Left wrist pediatric wrist radiograph · PA/AP view 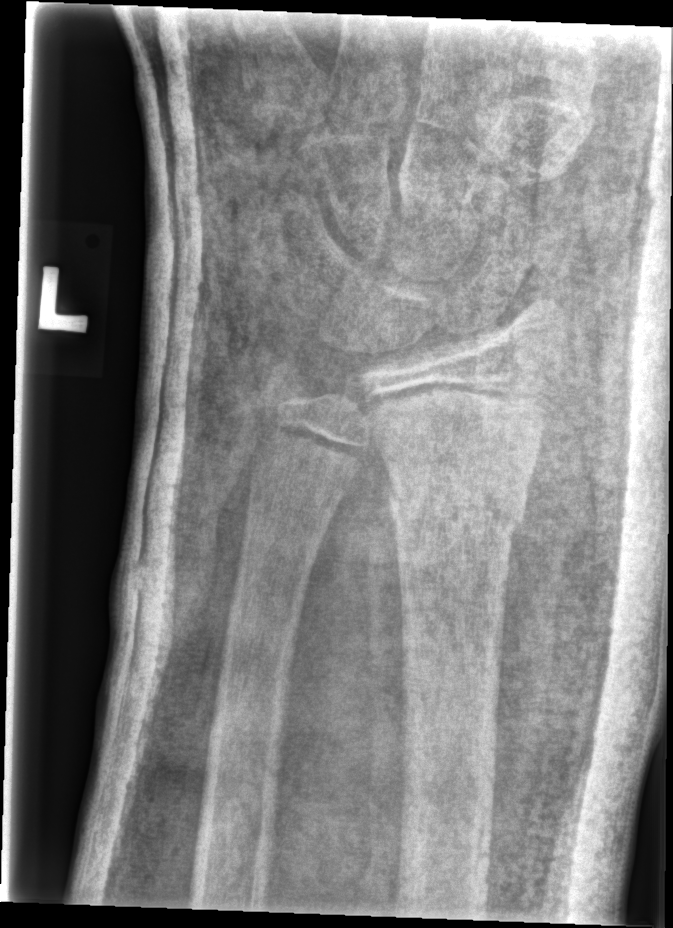
# pixel coordinates, top-left origin, xyxy
ao: 23r-M/3.1; 23u-E/7
fracture: 1 @ <384,462>-<525,558>